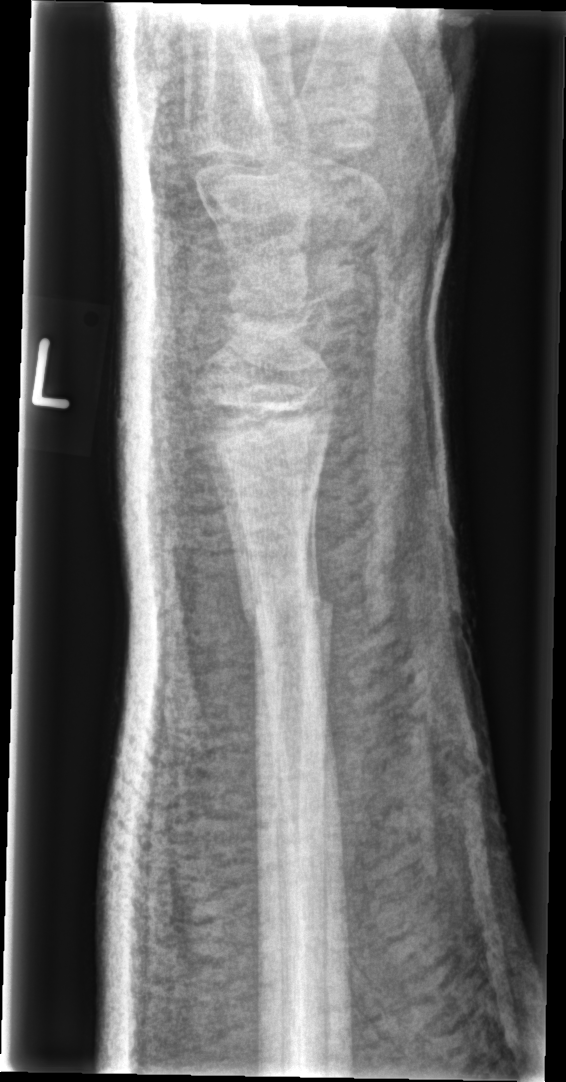

Lateral projection | L wrist plain film | cast present.
- Fracture classified AO/OTA 23r-M/3.1; 23u-E/7.
- Fracture — (237, 582, 338, 639).